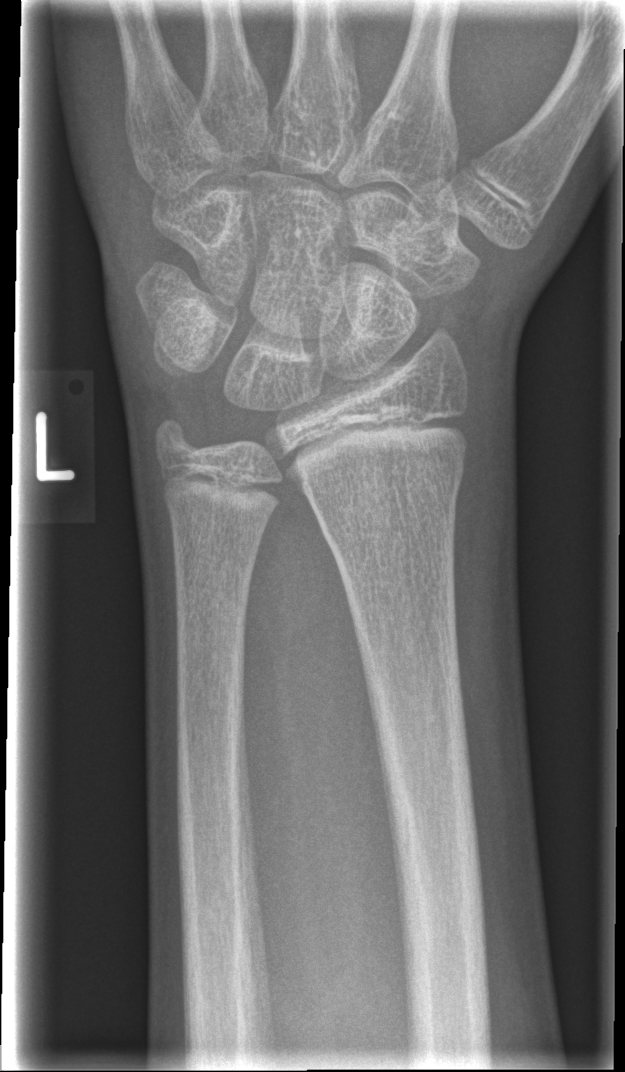
Posteroanterior; left wrist XR; age 13.6 y, male; presentation radiograph.
- Bone fracture — [x1=313, y1=464, x2=466, y2=550].